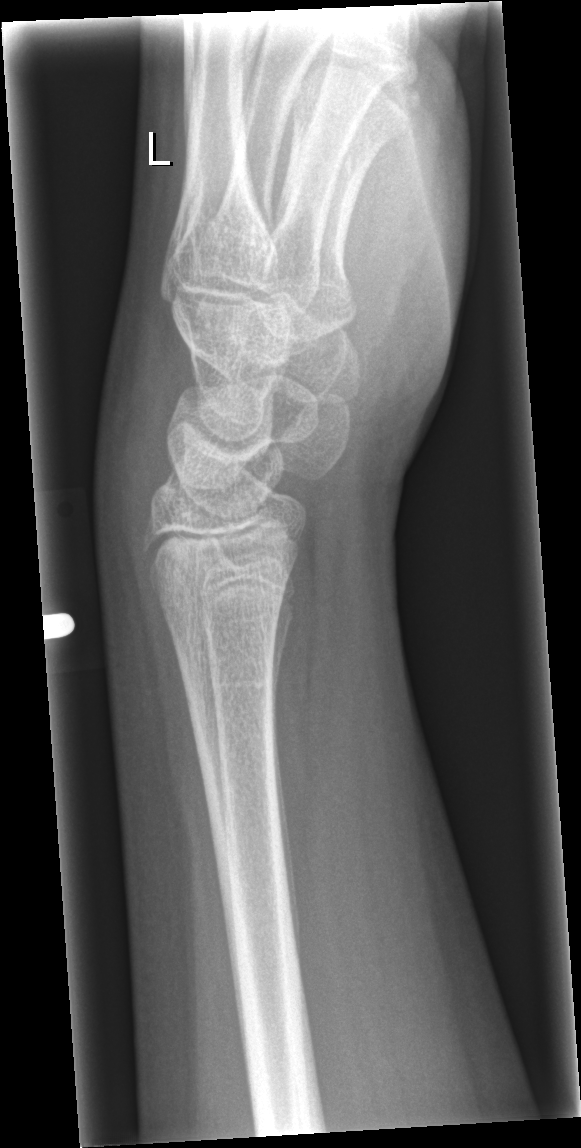

Lateral; left wrist radiograph; age 11.5 y, female; index exam; image width 83.7 mm —
fracture = none labeled